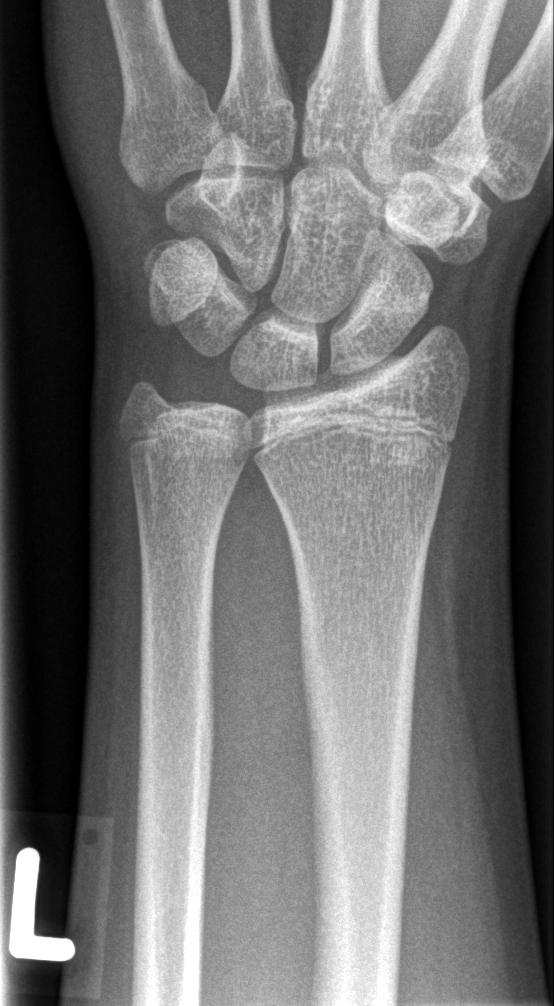 Left wrist plain film; AP view; initial study:
Findings: No fracture bounding box.